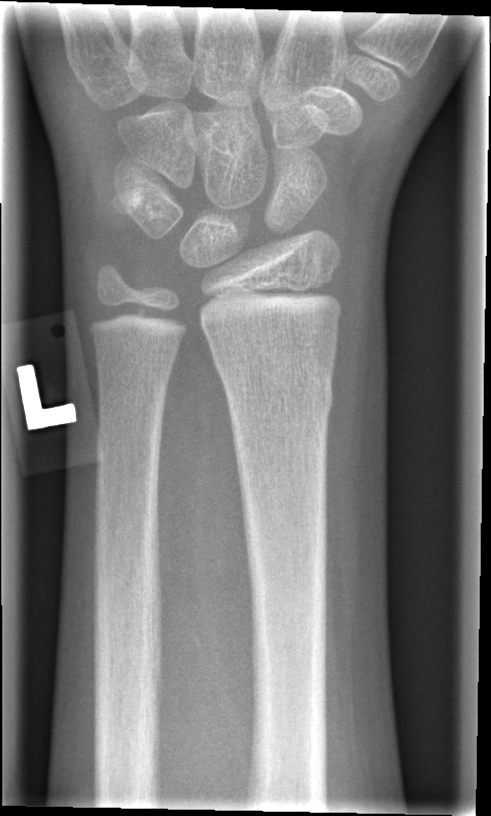 L plain radiograph of the wrist | frontal projection | girl, 8.2 yo | index exam —
Q: Fracture present?
A: One fracture at (215, 357, 337, 426)